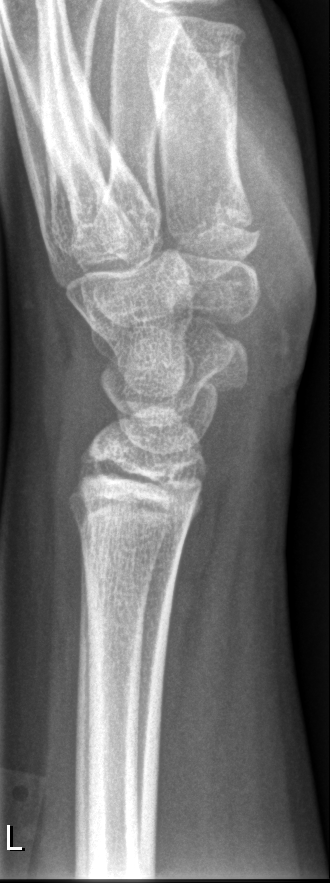 Lt wrist X-ray | lat projection | girl, 10.7 yo | initial study —
No fracture annotation.